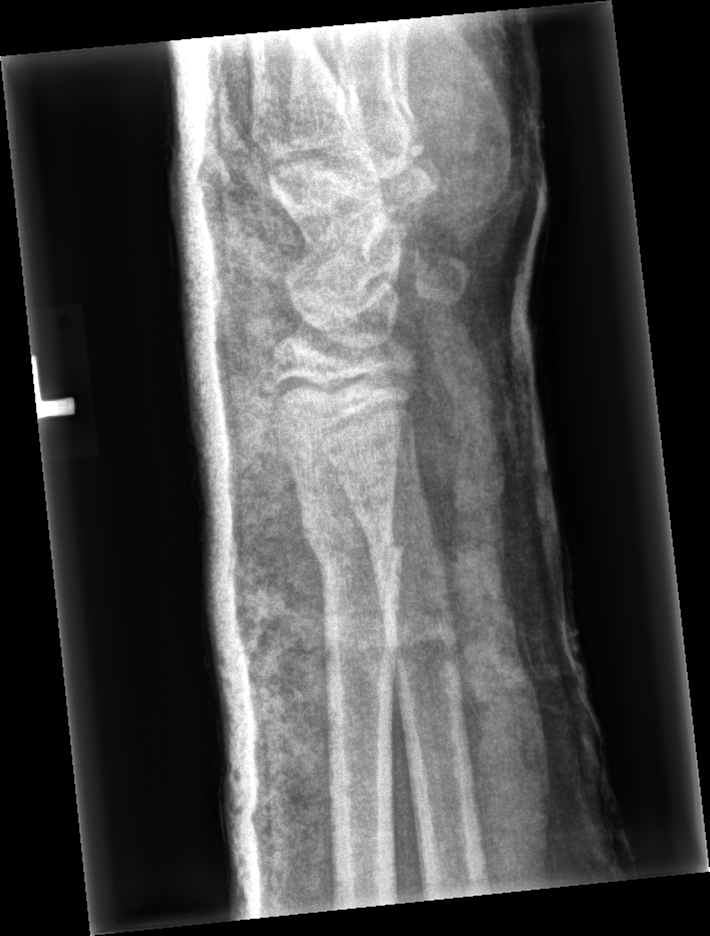 Lateral projection · left wrist plain film · cast present · 102.2 mm image width · 710x936:
fracture: 2 @ 298,504,406,579; 357,492,443,577